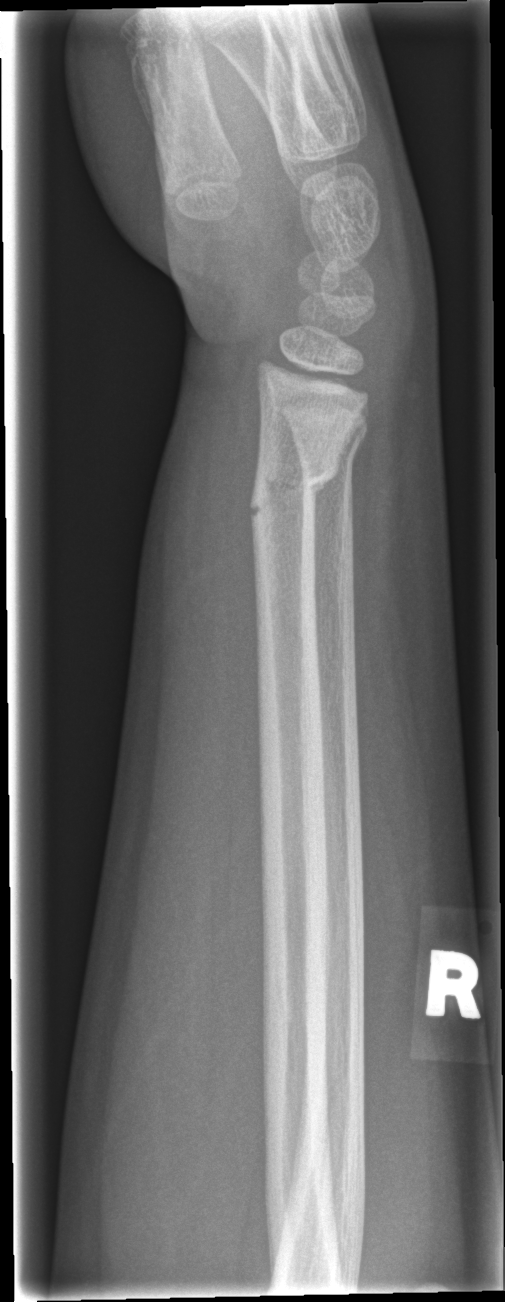
Rt wrist X-ray · lateral projection · 505 x 1302 px.
Bone fracture: [x1=244, y1=444, x2=342, y2=527], [x1=287, y1=410, x2=369, y2=467].
Fracture classified AO/OTA 23-M/2.1.